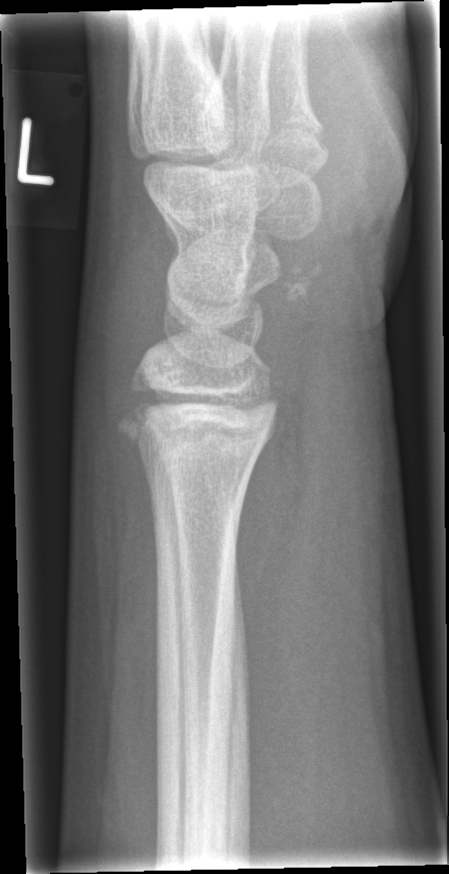

L wrist X-ray | lateral | image size 449x874.
AO classification = 23r-E/2.1
Fracture = (113, 379, 283, 464)